Lat | left wrist X-ray | follow-up study | cast in situ:

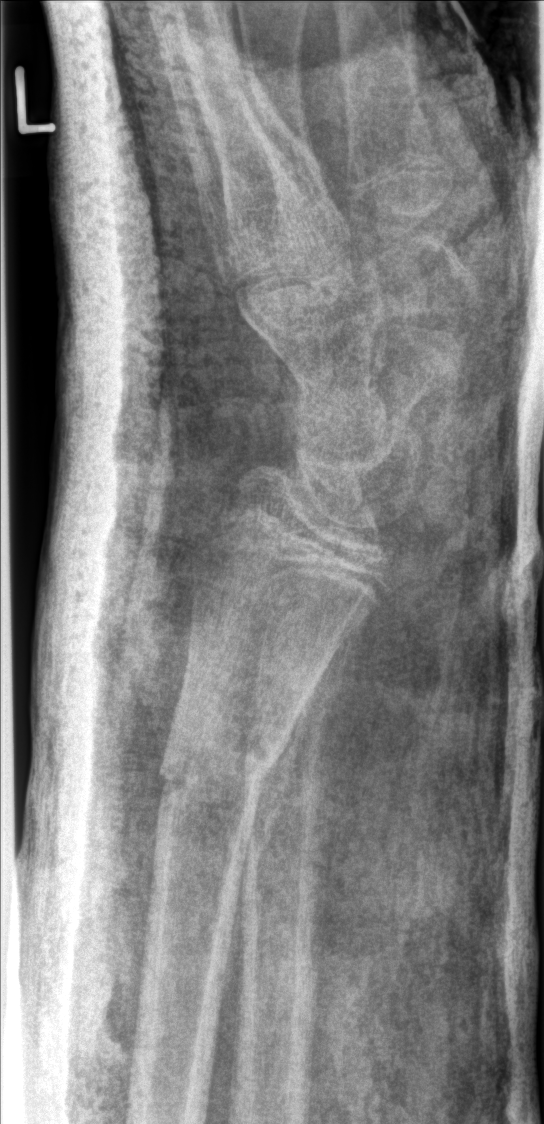
Q: Fracture present?
A: One bone fracture at [x1=157, y1=714, x2=297, y2=810]
Q: Locate any periosteal reaction.
A: Periosteal reaction identified at [x1=221, y1=662, x2=331, y2=993]